Lat; left wrist X-ray; 734 x 1006 px. 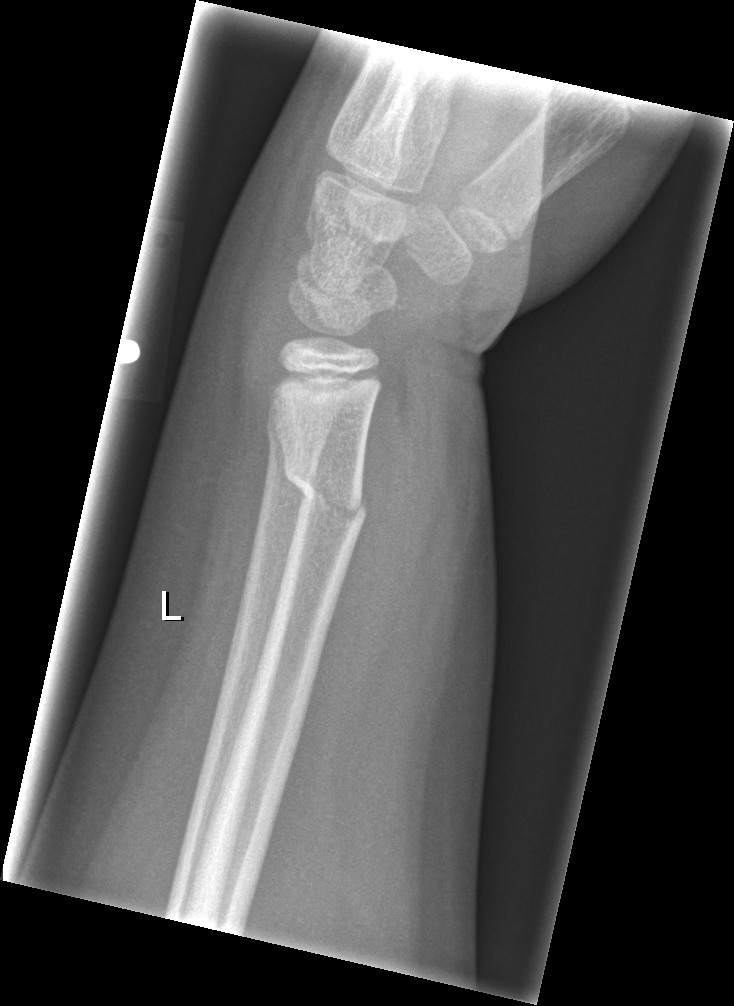

FINDINGS — (boxes as x1,y1,x2,y2 (top-left / bottom-right, pixel units)) Bone fractures — (left=280, top=455, right=371, bottom=535), (left=262, top=402, right=331, bottom=457). AO code 23r-M/3.1; 23u-M/2.1. Soft tissue abnormality: (left=176, top=316, right=275, bottom=599).